Left wrist plain film, posteroanterior view, male, 12.6 yo, follow-up, image size 739x938 —

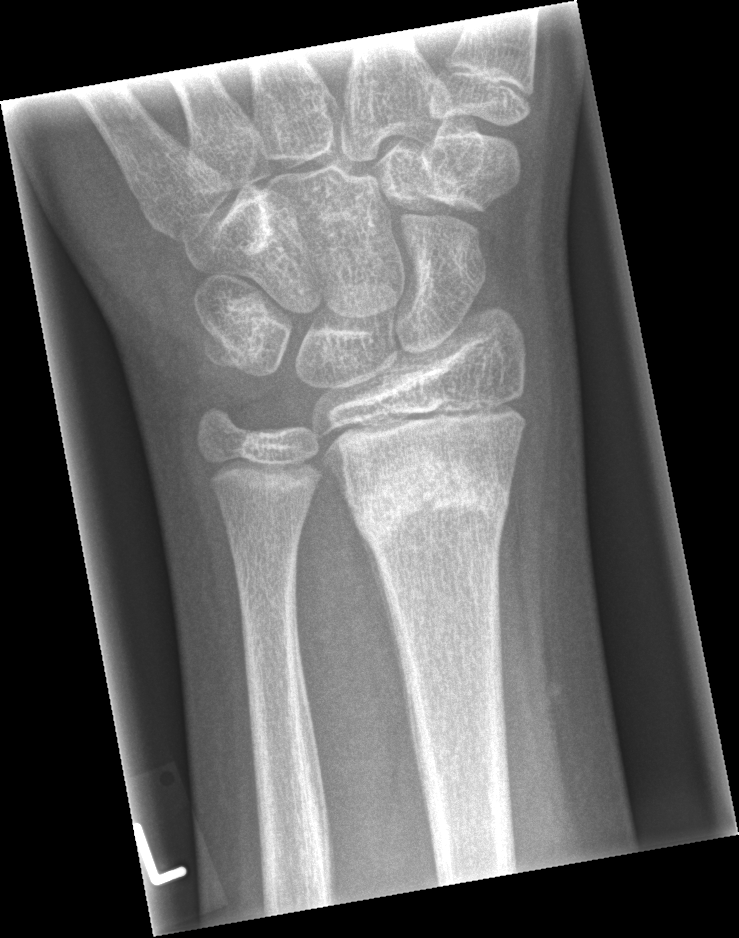 Bounding boxes in image-pixel xyxy.
One fracture at 348,449,513,554.
Fracture classified AO/OTA 23r-M/2.1.